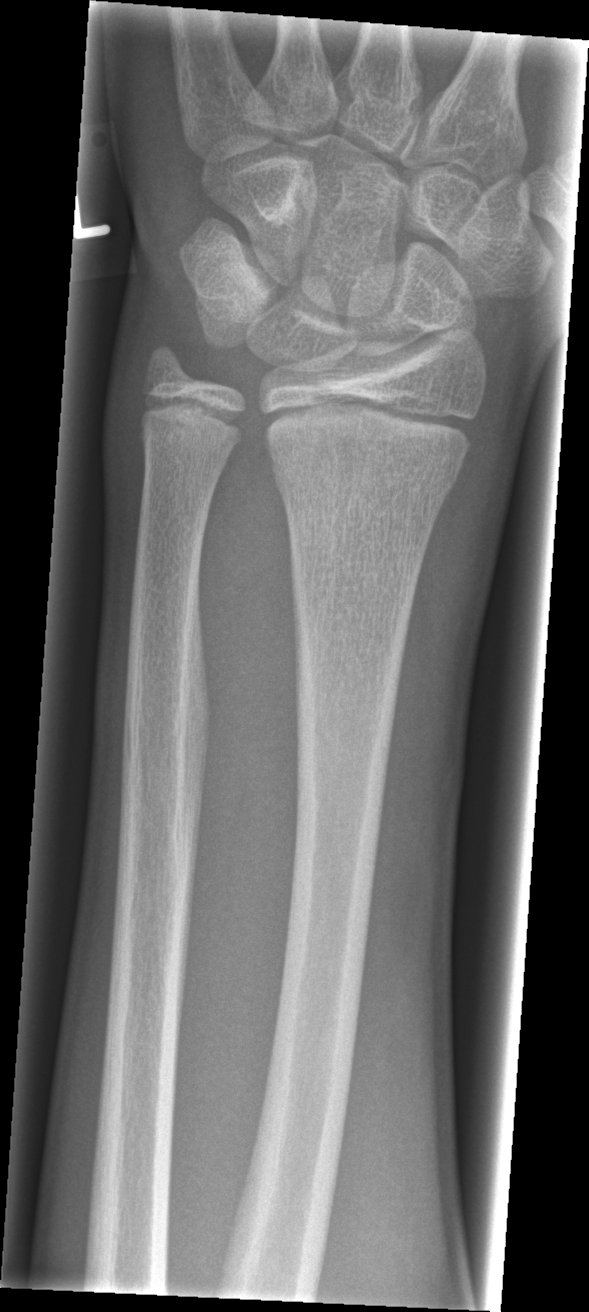

Posteroanterior | left plain radiograph of the wrist | 14.6-year-old boy:
Fx: 1 @ 268,448,466,508